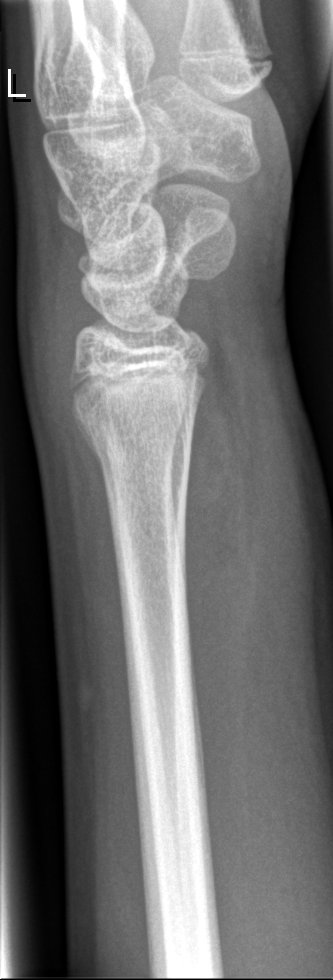
Lateral projection | Lt wrist radiograph | image width 48.0 mm:
Boxes as x1,y1,x2,y2 (top-left / bottom-right, pixel units). AO/OTA classification: 23r-M/2.1; 23u-E/7. One Fx at [70, 403, 201, 485]. One pronator sign at [182, 360, 253, 771].